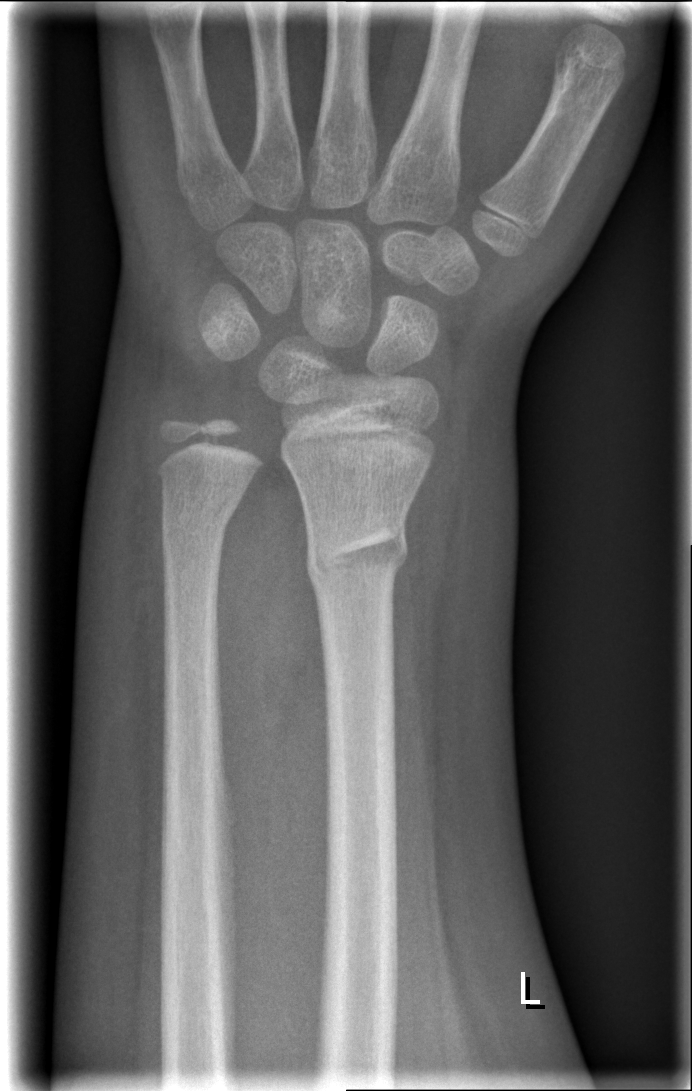

Posteroanterior · left wrist pediatric wrist radiograph · pediatric patient (female, age 8.9) · initial study · 692x1091:
AO/OTA classification: 23-M/2.1. Bone fracture identified at 302 506 413 596 | 156 480 243 543.